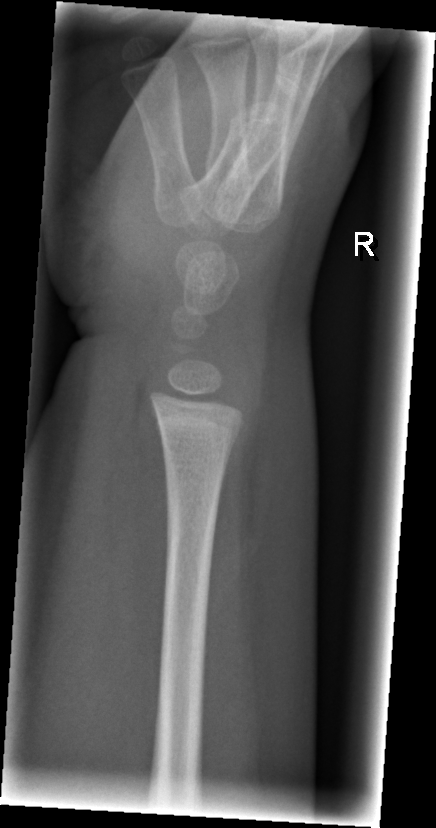
Right wrist plain radiograph of the wrist; lat view; age 3.3 y, female.
Bone fracture = none labeled